Lateral view, Lt wrist radiograph, 12.5y M —
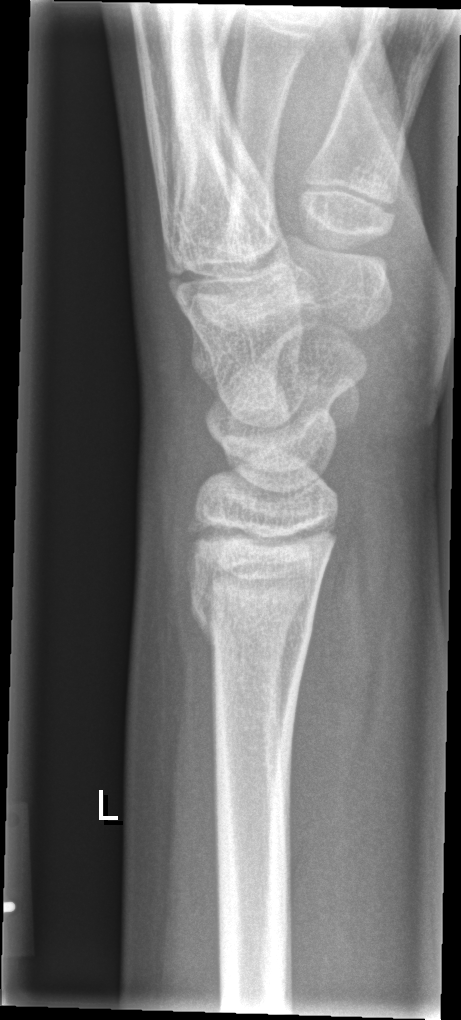

Bone fracture: <184,550>-<318,651>